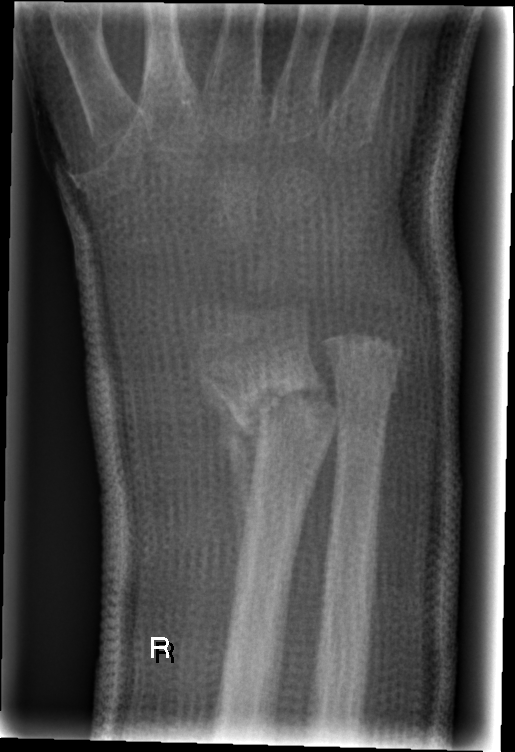

Frontal projection; R wrist plain film; boy, 5.9 yo; follow-up study; cast in situ; detector: Siemens.
Bone fracture: 223,365,340,453. Periosteal thickening — 205,384,254,571.